PA/AP | left wrist plain film. 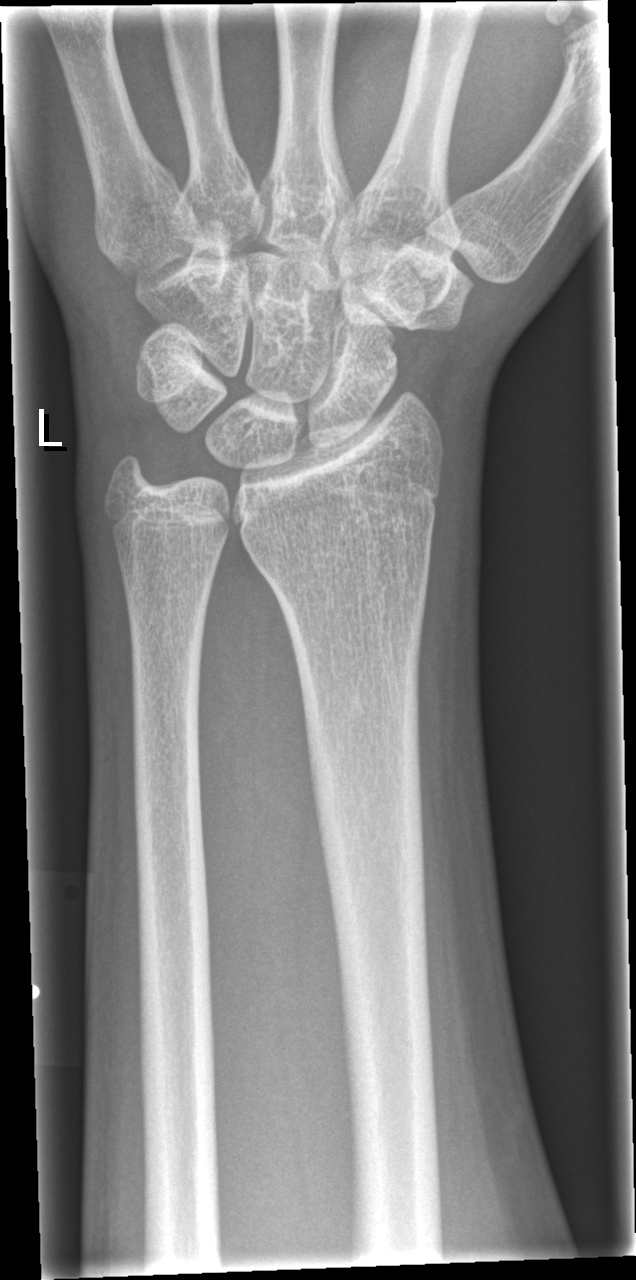 - Fracture: none labeled.